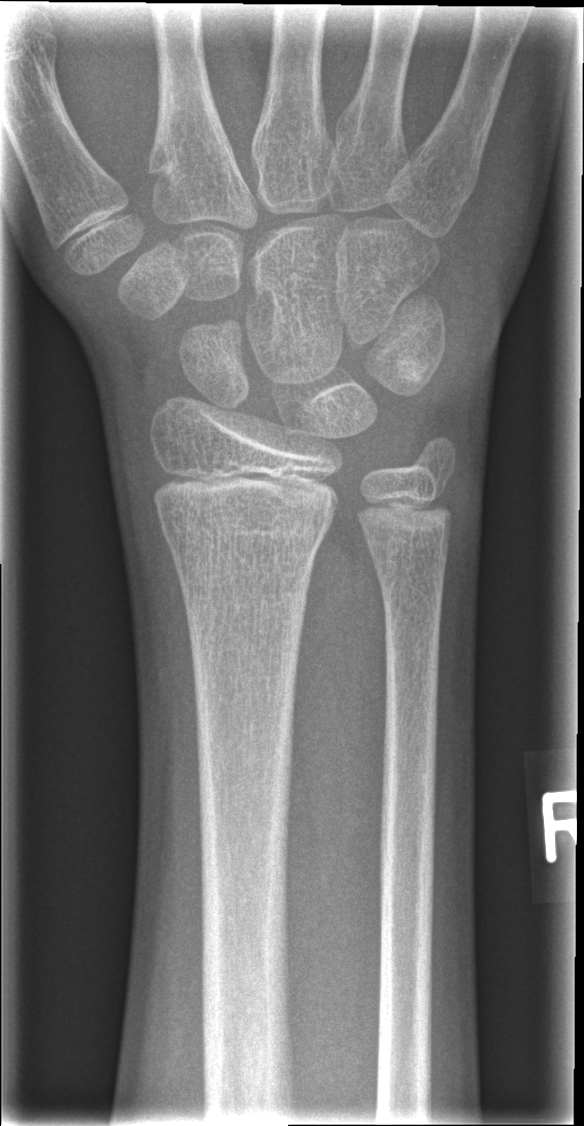

Rt pediatric wrist radiograph; frontal projection —
FINDINGS: Fracture: present but not clearly seen in this view.